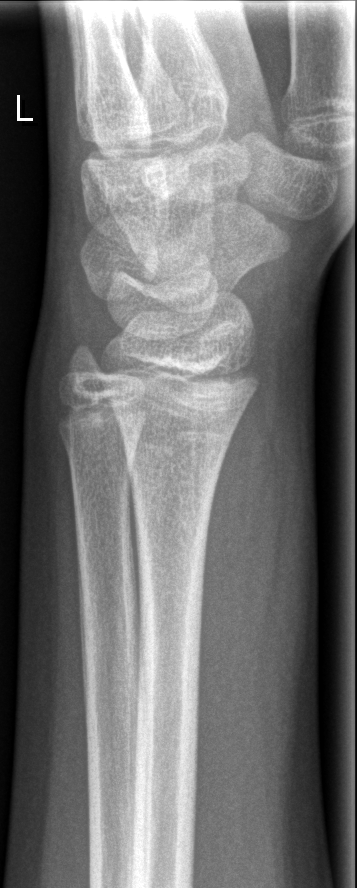

Lateral projection | L plain radiograph of the wrist.
Q: Any fracture seen?
A: Fx: none
Q: Is there soft-tissue abnormality?
A: Soft-tissue swelling: <197,382>-<318,801>